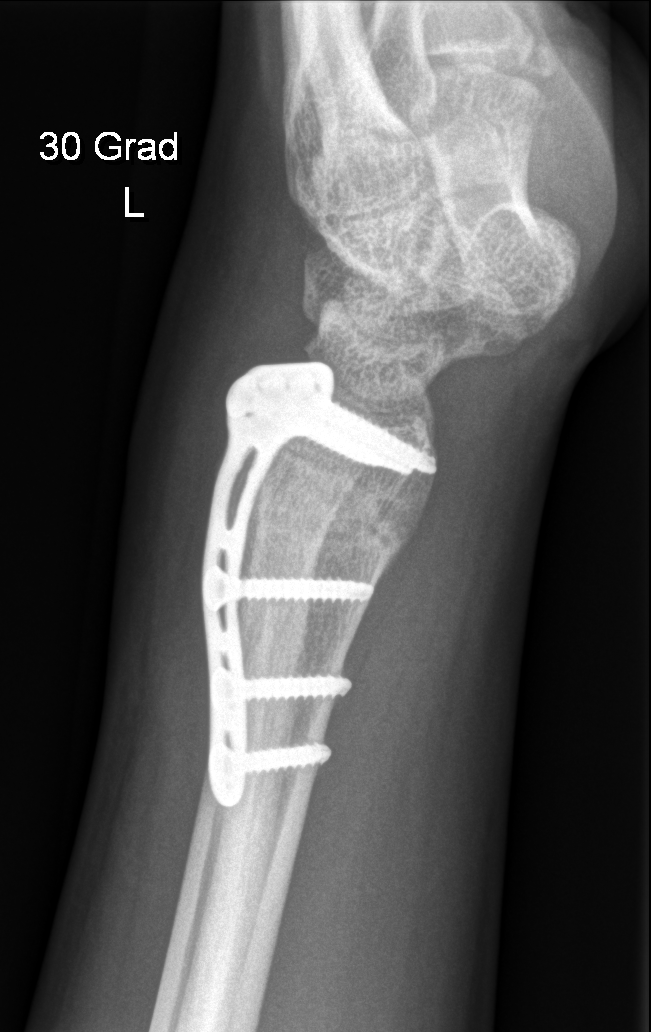
Left wrist X-ray · lateral view · follow-up study
Boxes as x1,y1,x2,y2 (top-left / bottom-right, pixel units). Fracture identified at <254,482>-<411,575>. Metallic hardware identified at <195,358>-<439,812>.